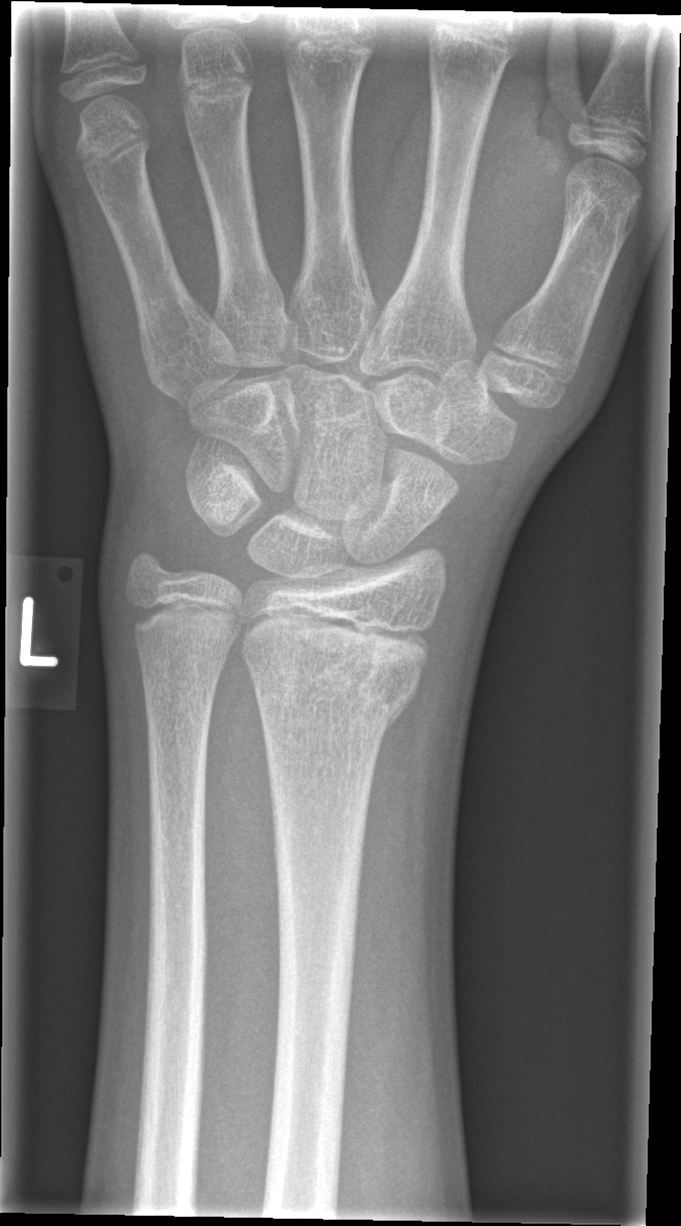 Lt wrist plain film | PA/AP | detector: Siemens | image 98.1 mm wide:
FINDINGS — (boxes as x1,y1,x2,y2 (top-left / bottom-right, pixel units)) Bone fracture identified at 244 651 431 739. AO/OTA classification: 23r-M/2.1.